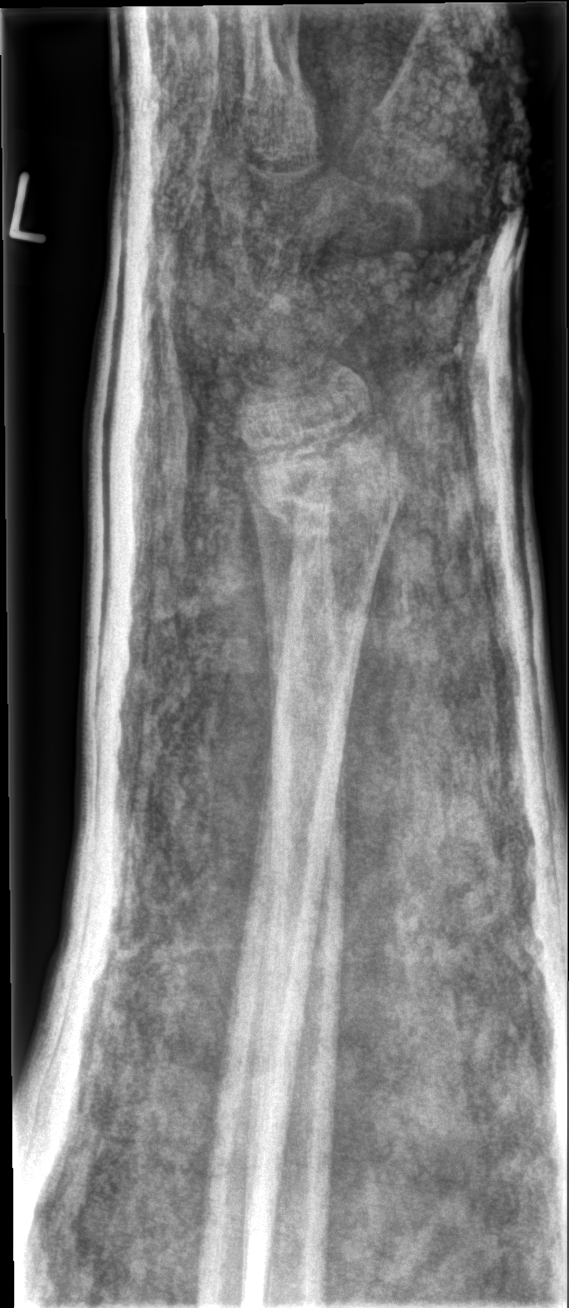

Lat view · left wrist pediatric wrist radiograph · 12.2-year-old boy · follow-up · acquired on Siemens.
Coordinates are [x1, y1, x2, y2] in image pixels.
Fracture identified at 245 415 409 536.
One periosteal reaction at 251 485 300 766.